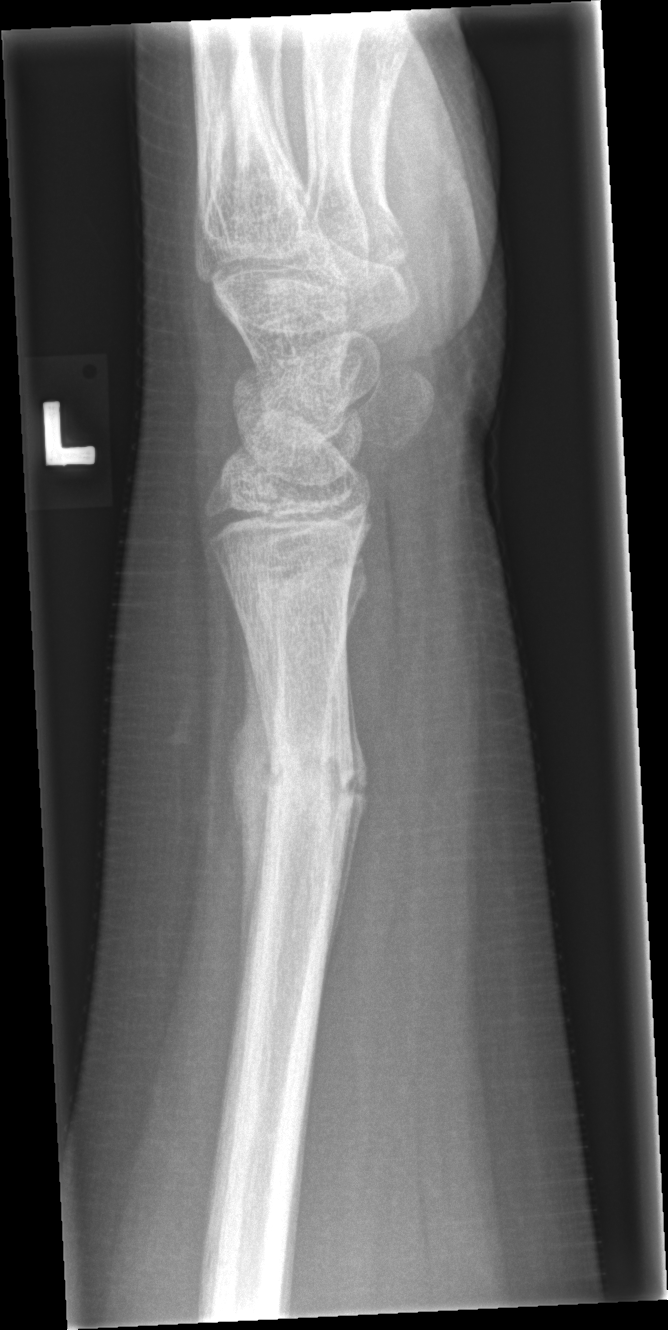

Lateral view | left plain radiograph of the wrist | image width 96.2 mm.
Periosteal reaction = bbox(227, 615, 272, 989) bbox(324, 656, 367, 983)
Fracture = 1 @ bbox(256, 720, 362, 831)